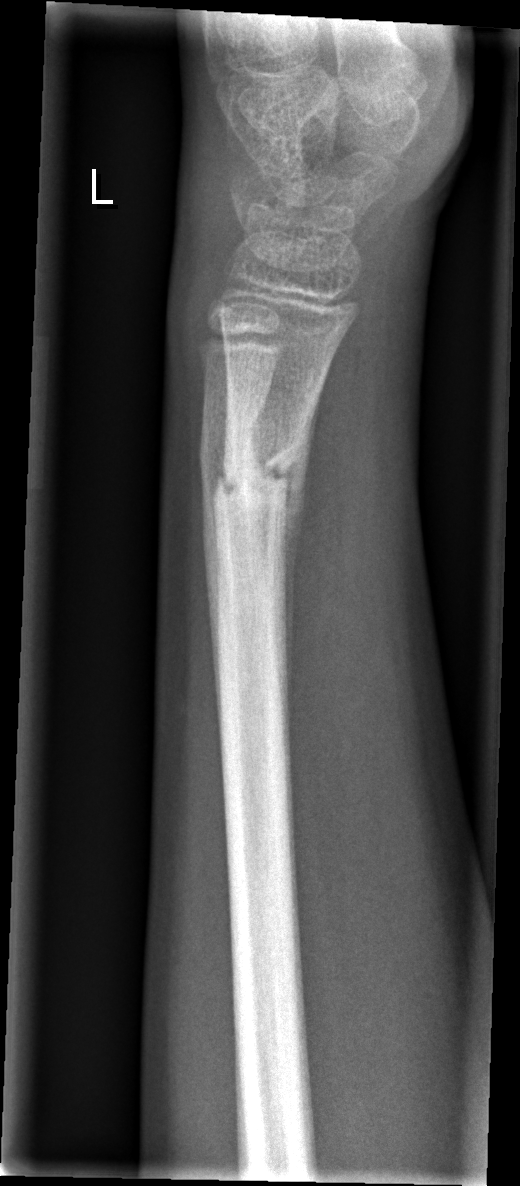

Left wrist pediatric wrist radiograph, lateral view, 520 by 1186 pixels.
One fracture at 196,427,312,530.
AO code 23-M/3.1.
One periosteal reaction at 282,446,311,729.